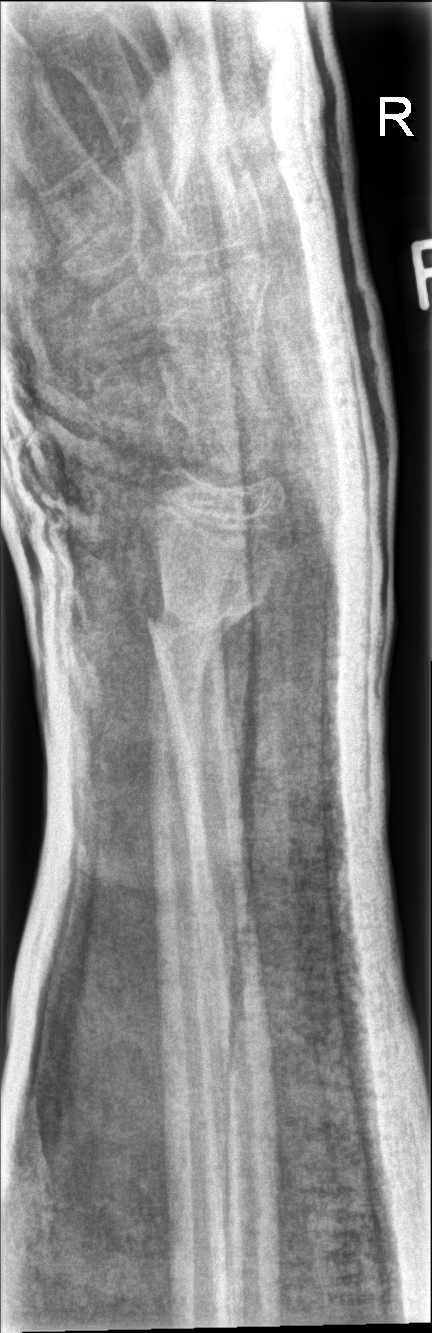 Right wrist plain film · lat projection · 10.6y F.
{
  "_coords": "pixel coordinates, top-left origin, xyxy",
  "fracture": "(140, 582, 258, 711)",
  "ao": "23-M/3.1"
}